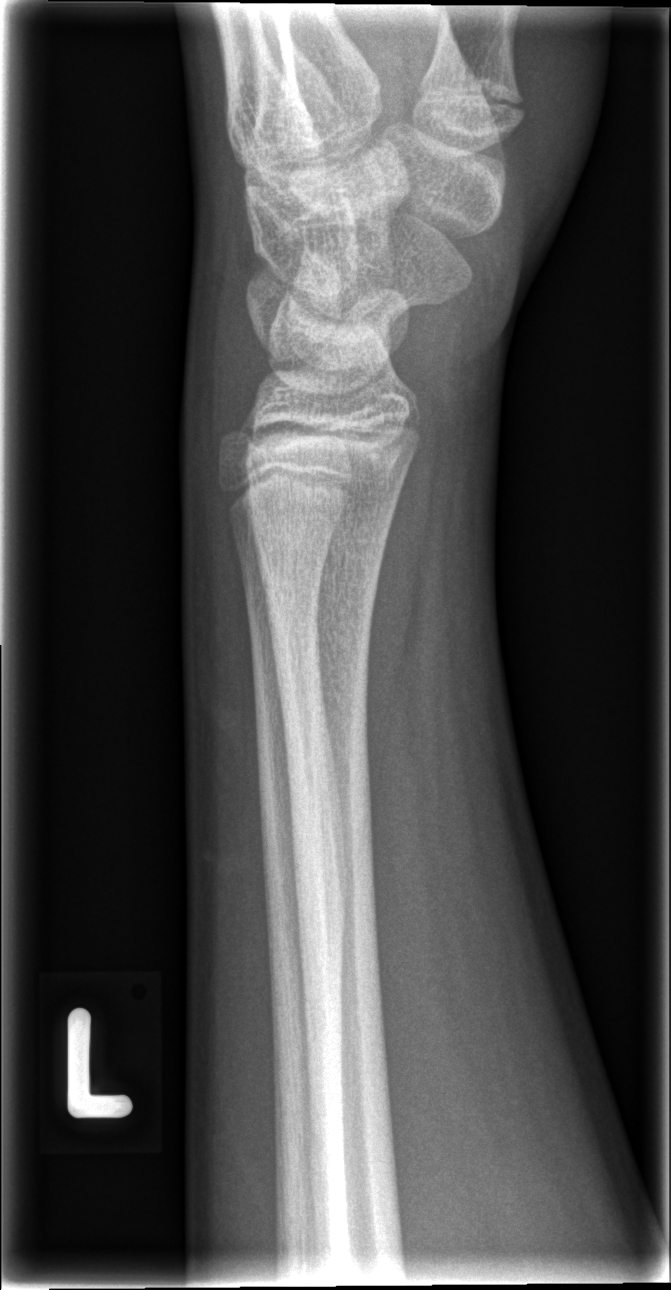
Lateral | left wrist XR | pediatric patient (boy, age 14.1) —
No fracture labeled.